Left wrist X-ray; lat view; index exam; image size 528x950 —

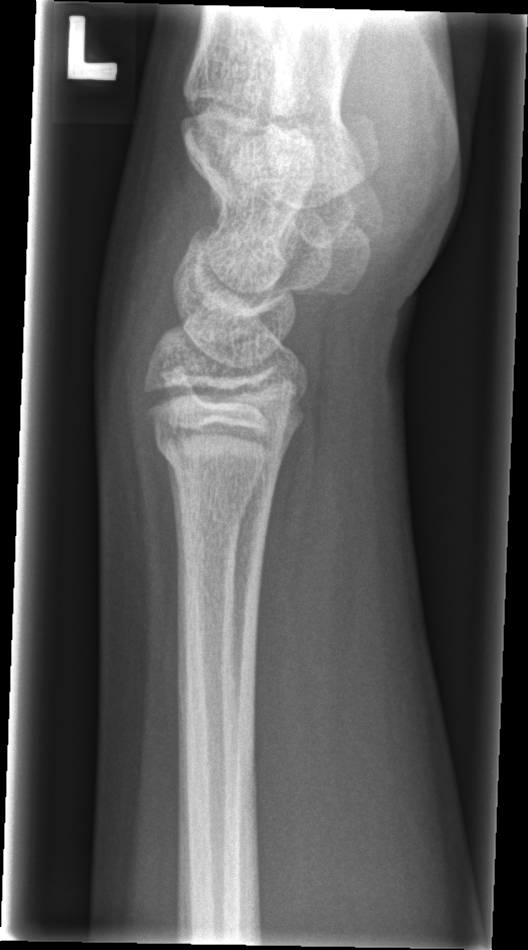 {"fracture": "1 @ [149, 412, 291, 491]", "ao": "23r-M/2.1"}